Lateral projection | Rt wrist X-ray | pediatric patient (female, age 13).

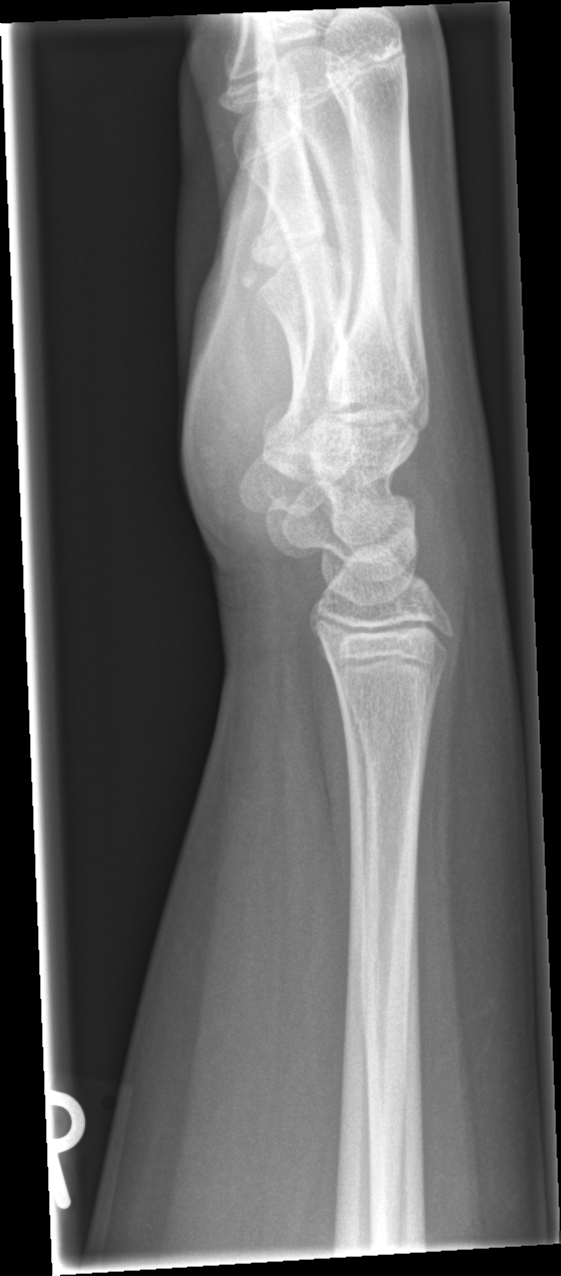 fracture: none labeled